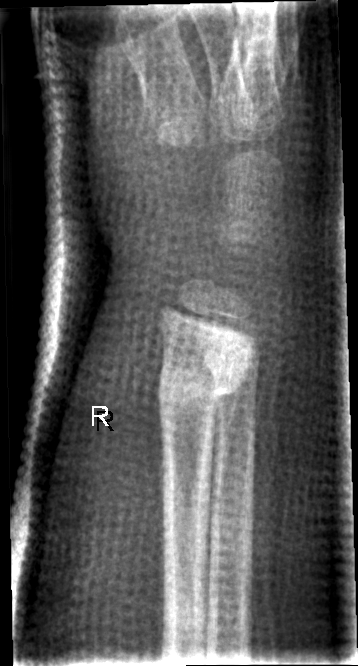 Lat view · Rt pediatric wrist radiograph · 358 x 666 px.
One bone fracture at [155, 341, 253, 417].
Fracture classified AO/OTA 23-M/2.1.